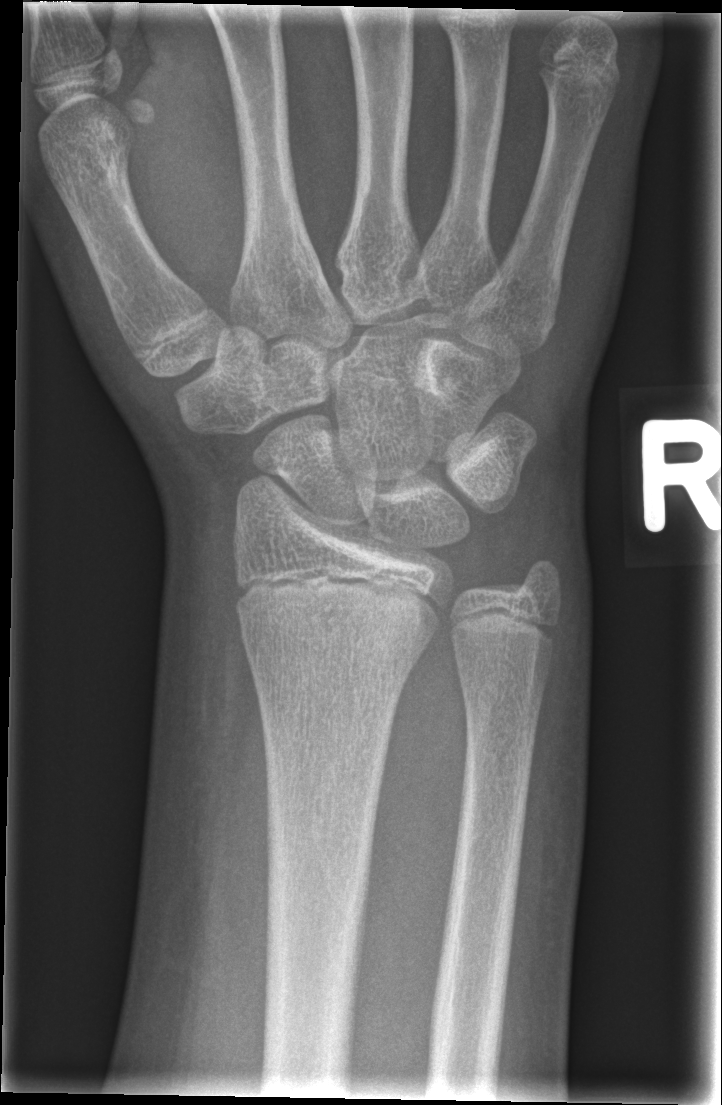 Right wrist XR, PA projection, index exam, detector: Siemens, 104.0 mm image width —
ao: 23r-M/2.1
fracture: present but not clearly seen in this view